PA/AP projection; R wrist XR; index exam; diagnosis uncertain; image size 524x1078: 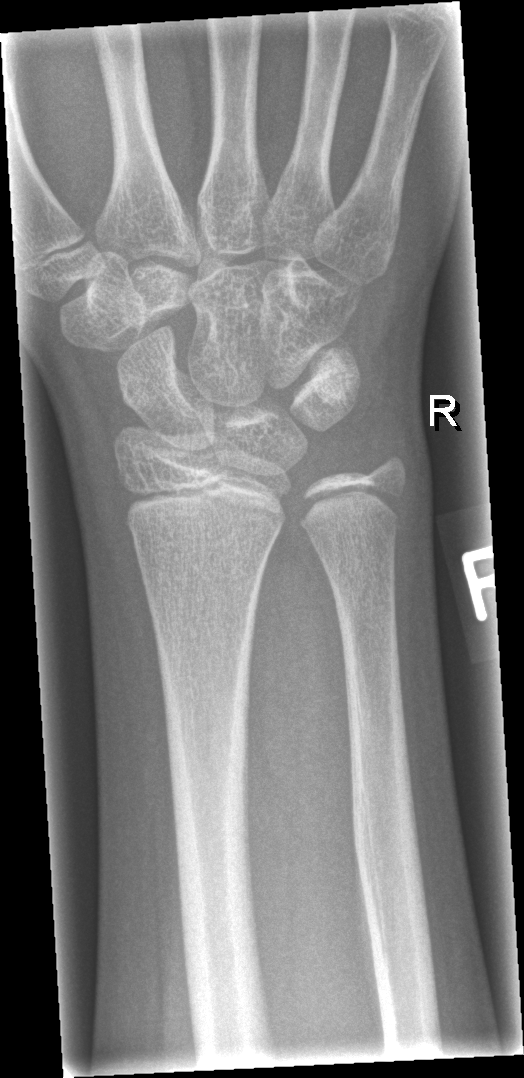 Fx: none.